L wrist radiograph | PA view | 11.2y F | detector: Siemens. 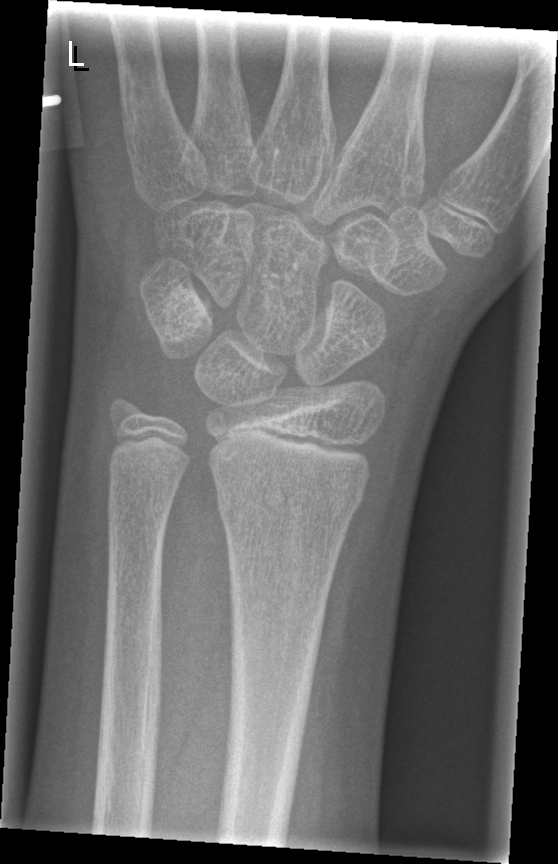
Pixel coordinates, top-left origin, xyxy. Fx: [x1=214, y1=476, x2=366, y2=524]. AO code 23r-M/2.1.